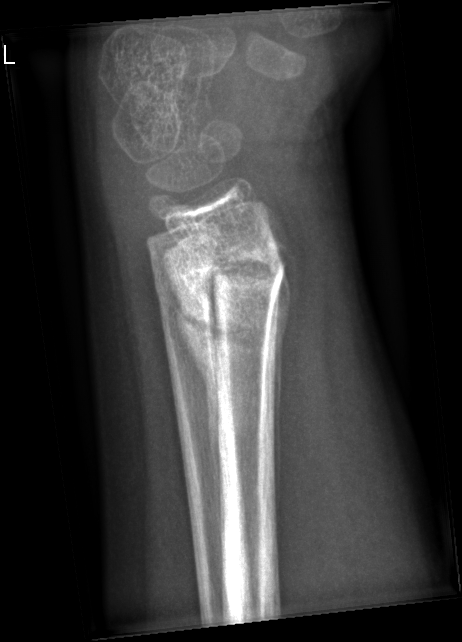
Lt wrist radiograph; lat; boy, 8.9 yo.
AO code 23r-M/3.1; 23u-M/2.1. Two periosteal thickening at <166,269>-<222,534>; <266,208>-<297,528>. One bone fracture at <166,230>-<288,344>. Decreased bone density (osteopenia).